PA view · right wrist XR · girl, 11.5 yo · presentation radiograph —

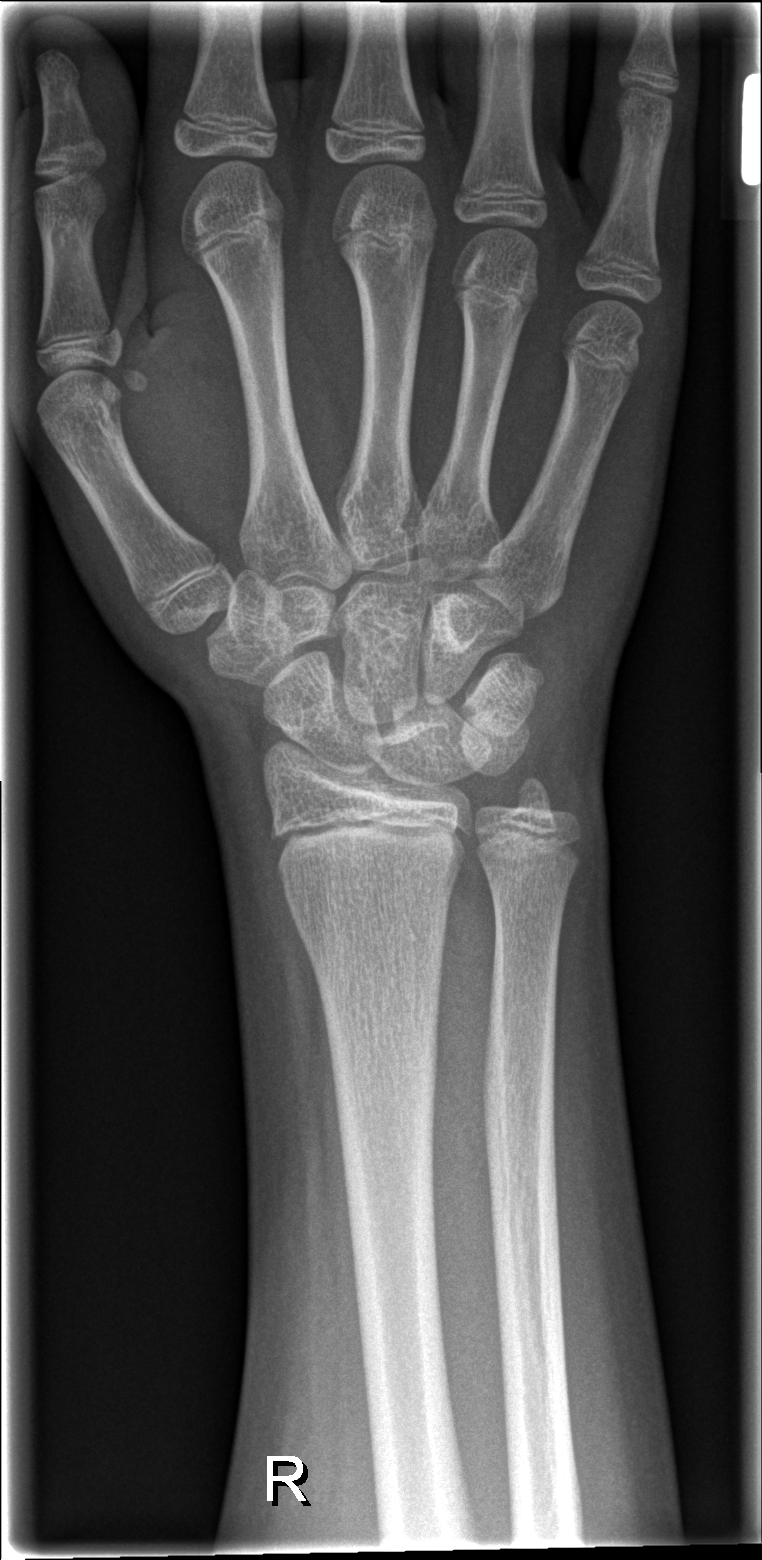 {
  "fracture": "none labeled"
}